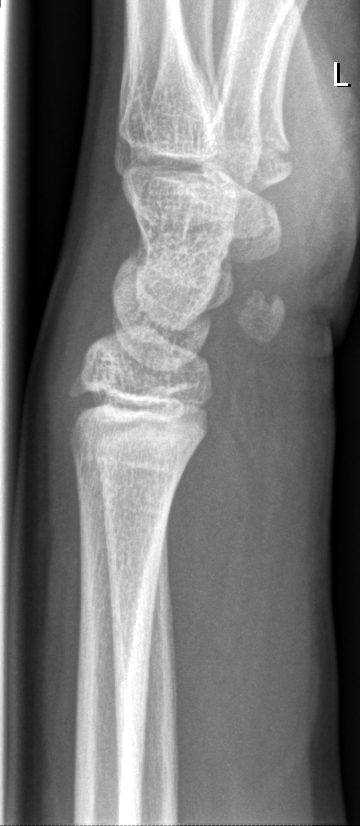
Left wrist plain film · lateral · 11.7y M · findings marked uncertain by the reading radiologist.
FINDINGS — (boxes as x1,y1,x2,y2 (top-left / bottom-right, pixel units)) Pronator sign: bbox(139, 396, 272, 810). Fracture — bbox(59, 382, 215, 443).